Lateral | left wrist radiograph | detector: Siemens | 73.7 mm image width —

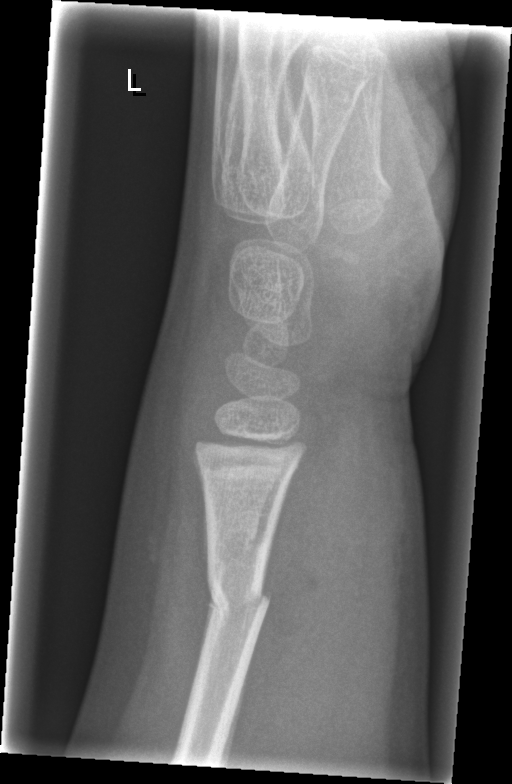
Pixel coordinates, top-left origin, xyxy.
One fracture at (left=203, top=573, right=273, bottom=623).
AO/OTA classification: 23-M/3.1.
Pronator sign — (left=238, top=438, right=349, bottom=725).